Left plain radiograph of the wrist; posteroanterior projection. 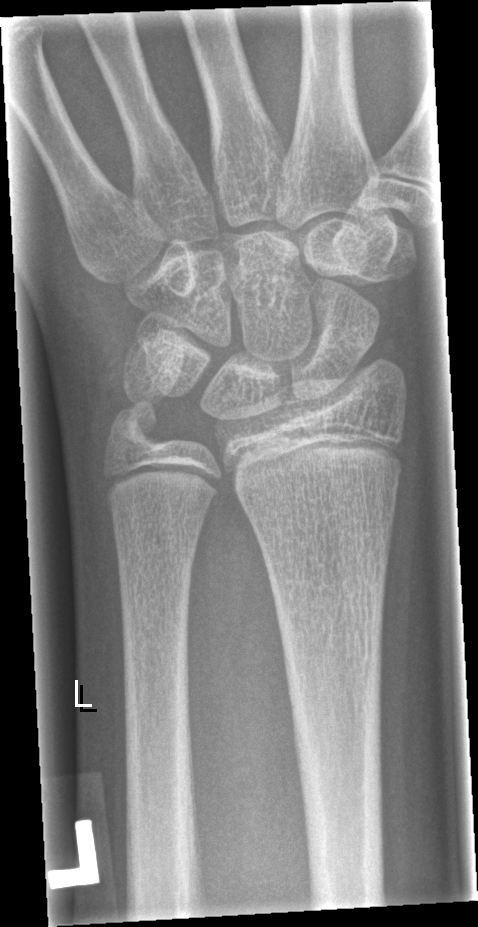
Bounding boxes in image-pixel xyxy. Fracture: [100, 396, 168, 464].